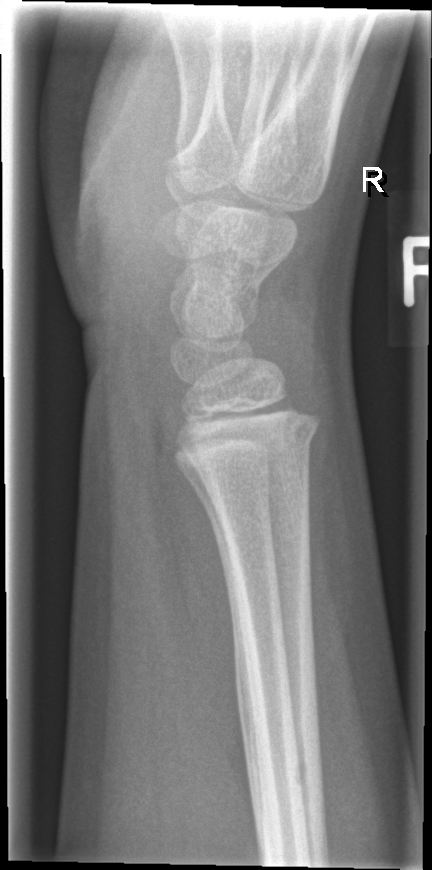

Right wrist radiograph | lateral projection | age 8 y, male | image 62.2 mm wide | 432x870:
# coordinates are [x1, y1, x2, y2] in image pixels
ao: 23r-M/2.1
fracture: 1 @ (left=181, top=414, right=323, bottom=467)